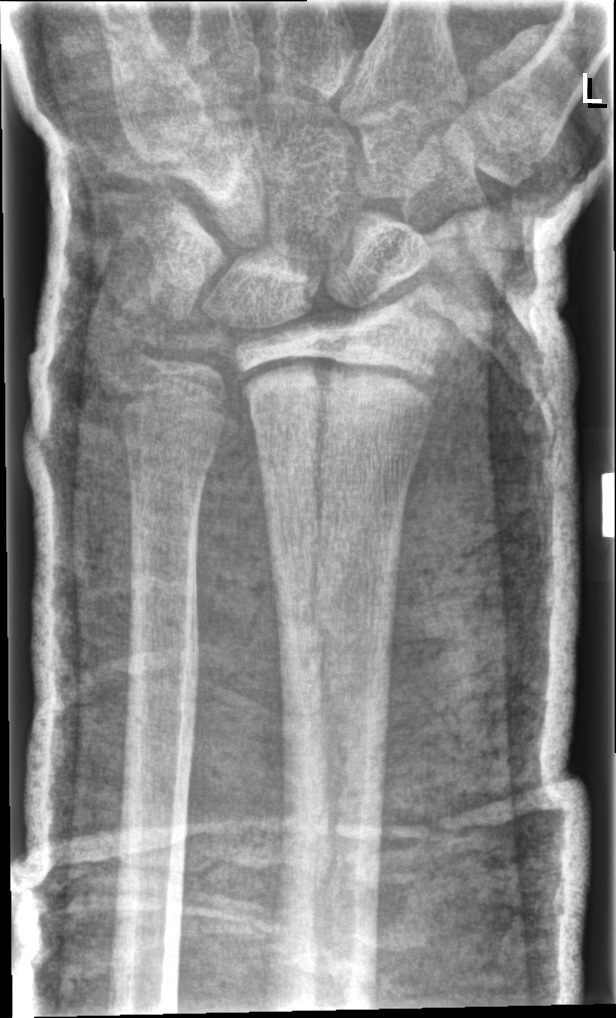 Left wrist pediatric wrist radiograph | PA | follow-up | imaged through cast:
Bounding boxes in image-pixel xyxy. Fx: (left=240, top=344, right=445, bottom=419); (left=112, top=322, right=169, bottom=379). AO/OTA classification: 23r-E/2.1; 23u-E/7.